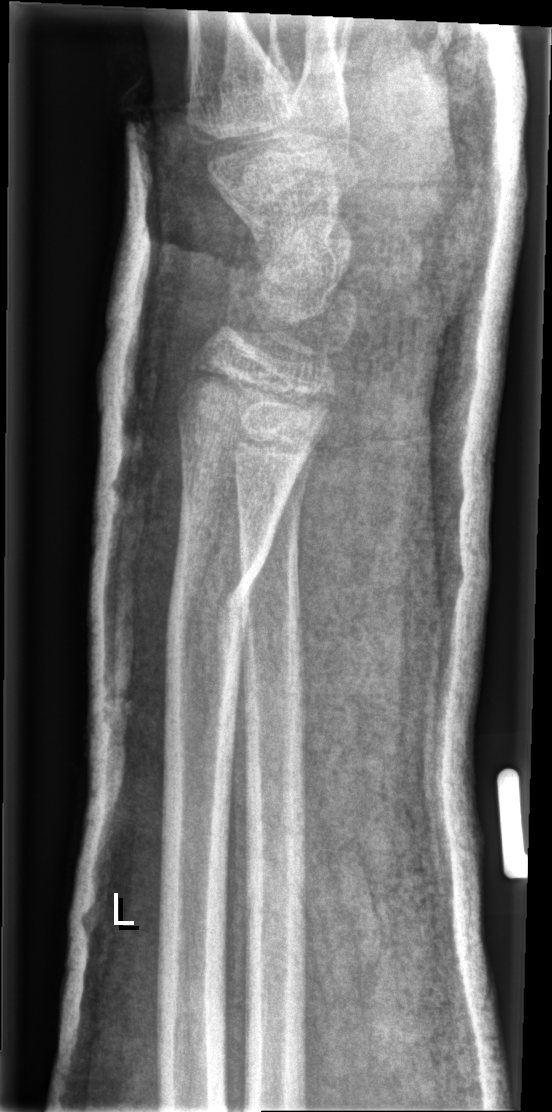
Lateral view · L pediatric wrist radiograph · age 11.9 y, male · in cast.
FINDINGS: Bone fracture — <162,547>-<275,660>.